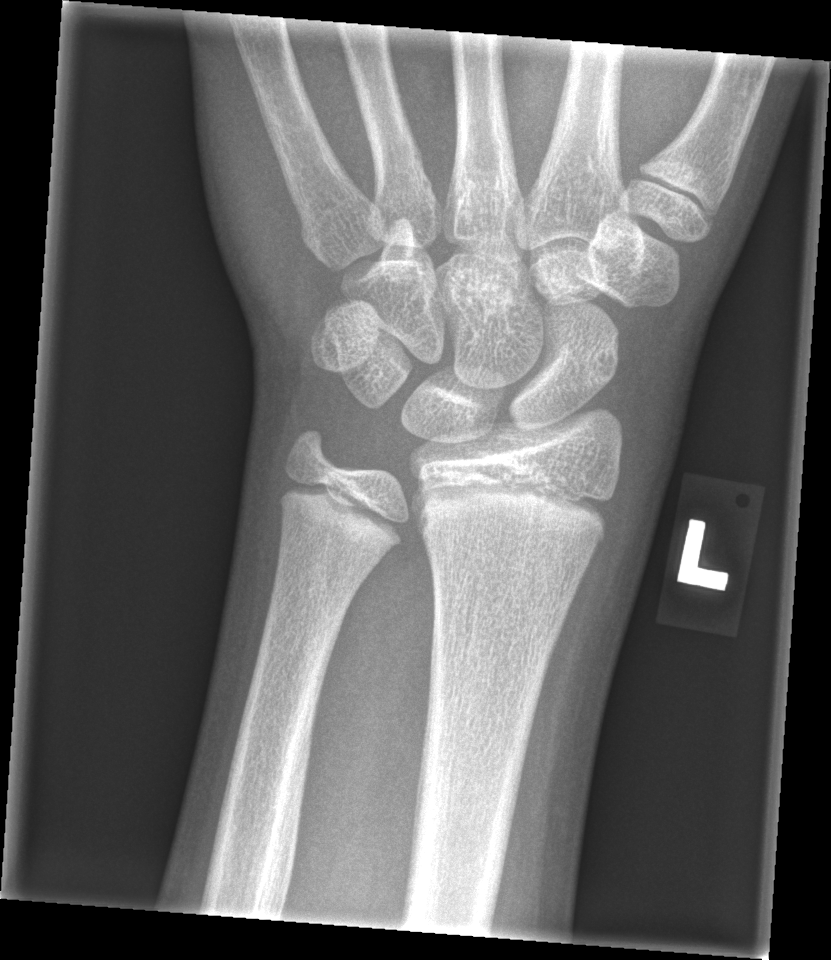

PA/AP view | left wrist X-ray | male, 13.4 yo | image size 831x960
fracture = none labeled